Lt wrist X-ray, PA projection, presentation radiograph. 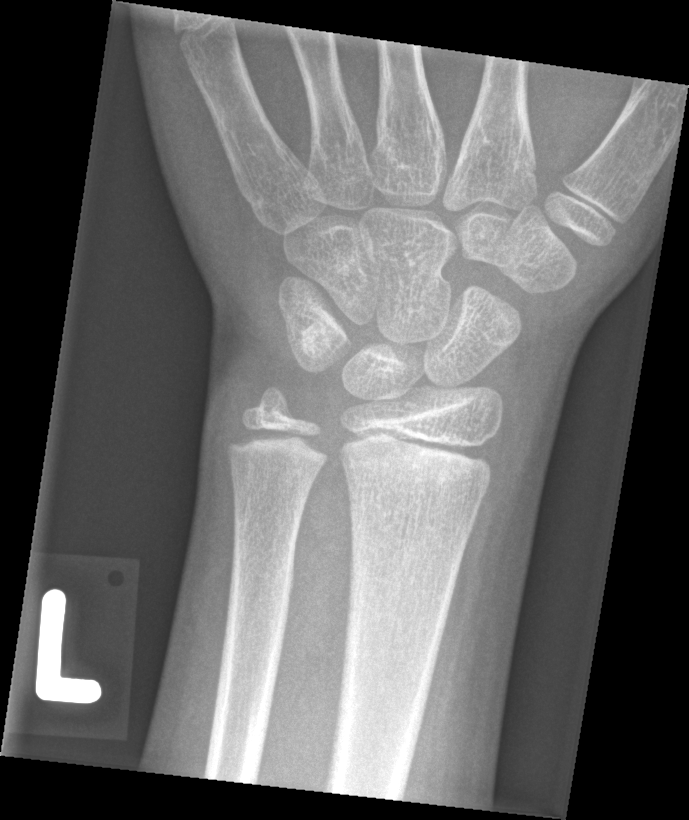

Fx: none labeled